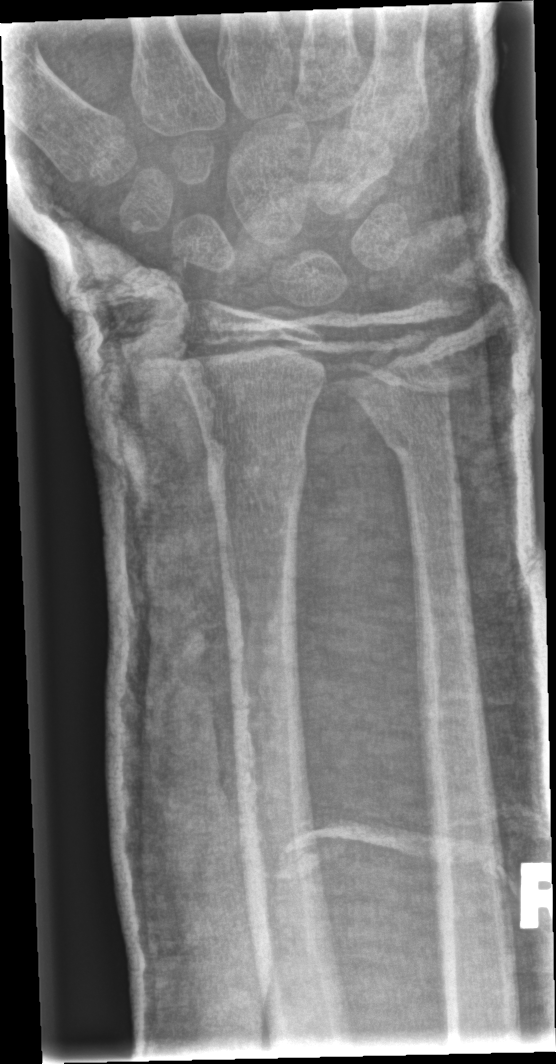
Right wrist XR · AP · imaged through cast:
(boxes as x1,y1,x2,y2 (top-left / bottom-right, pixel units))
Q: Any fracture seen?
A: Bone fracture: [x1=204, y1=448, x2=310, y2=512], [x1=381, y1=420, x2=458, y2=470]
Q: AO code?
A: AO code 23r-M/2.1